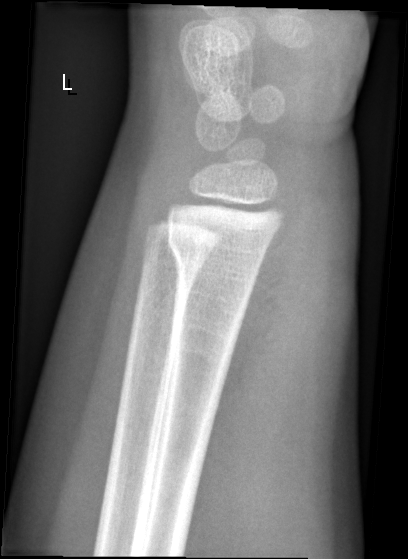

L plain radiograph of the wrist · lat view · index exam.
Bounding boxes in image-pixel xyxy.
Fracture classified AO/OTA 23r-M/2.1.
One fracture at 164,223,270,280.